Lateral projection | right pediatric wrist radiograph | subsequent exam | Siemens — 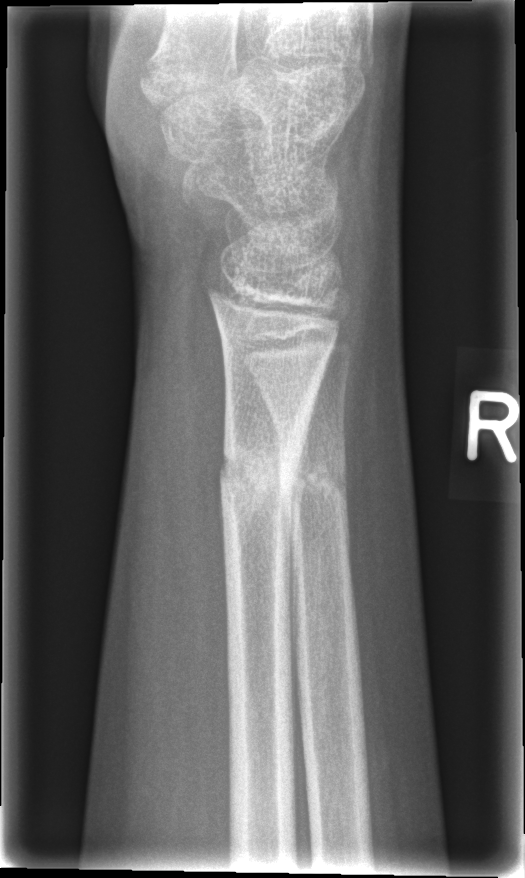

periosteal reaction = 1 @ [x1=286, y1=416, x2=312, y2=588]
osteopenia = present
bone fracture = [x1=216, y1=432, x2=306, y2=534], [x1=276, y1=454, x2=351, y2=527]
AO classification = 23-M/3.1